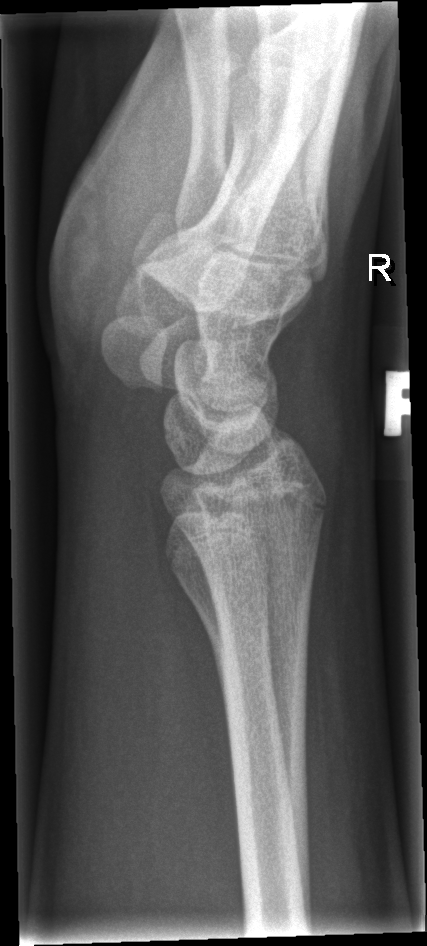

R pediatric wrist radiograph; lat view; image 61.5 mm wide.
Fracture: none labeled